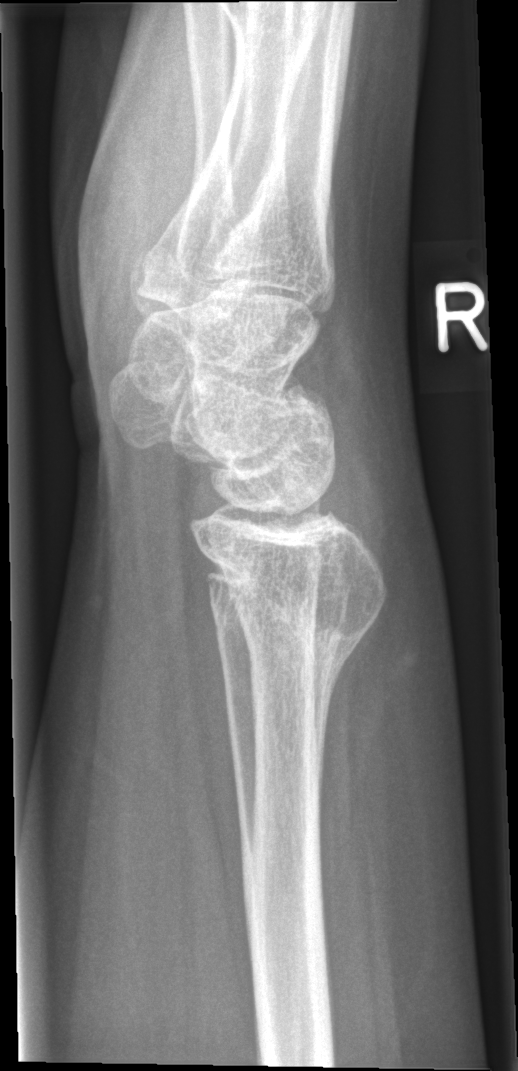
Lateral projection, R plain radiograph of the wrist, age 15.3 y, female, follow-up, image size 518x1071:
{"ao": "23r-M/3.1; 23u-E/7", "fracture": "1 @ bbox(198, 538, 390, 661)"}